PA view · Lt wrist plain film · subsequent exam.
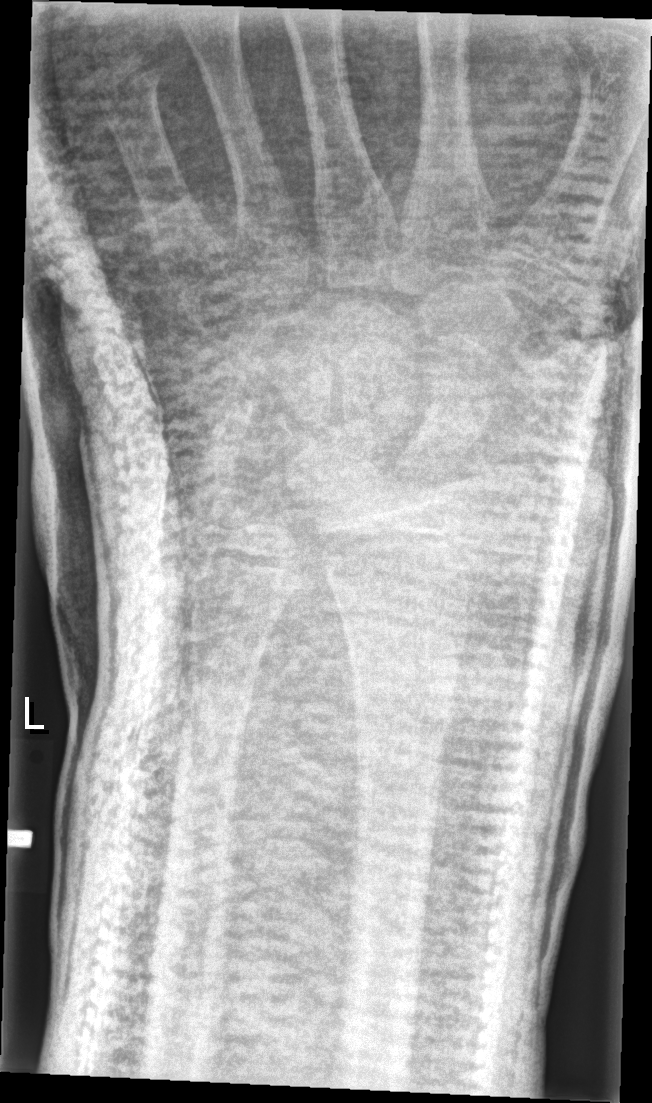
Fx: none.